L plain radiograph of the wrist | lateral | age 16.3 y, girl —
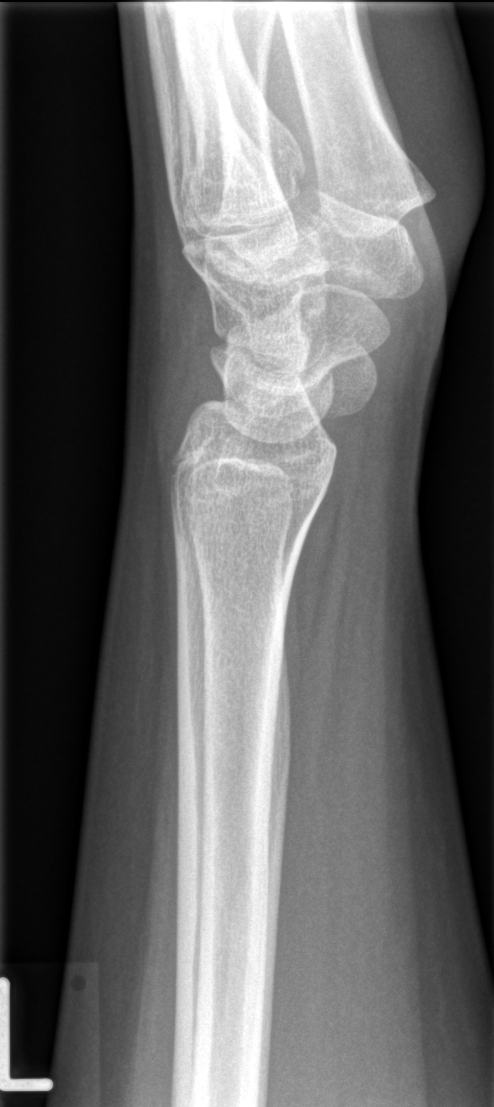

FINDINGS — No fracture bounding box.